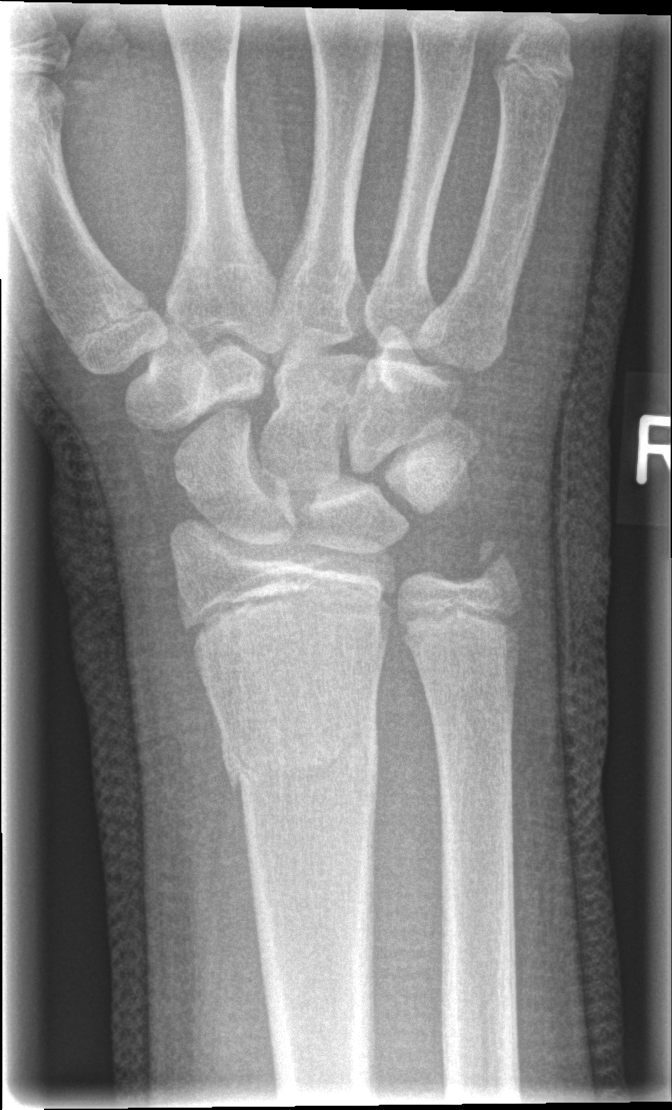

R wrist radiograph; AP; follow-up; cast present:
FINDINGS — (boxes as x1,y1,x2,y2 (top-left / bottom-right, pixel units)) Fracture classified AO/OTA 23r-M/3.1; 23u-E/7. Fractures — 219 709 381 800 | 464 532 523 605.